Left plain radiograph of the wrist; lateral projection; pediatric patient (boy, age 15.3)

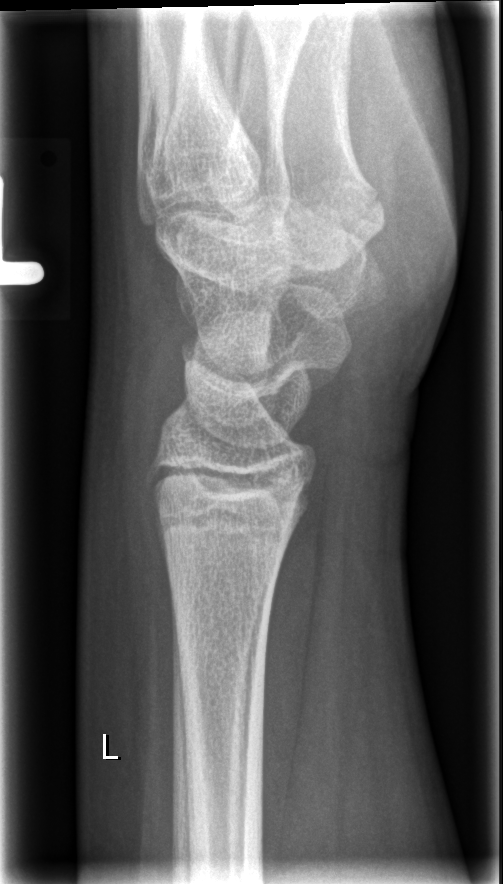 Bone fracture = none labeled